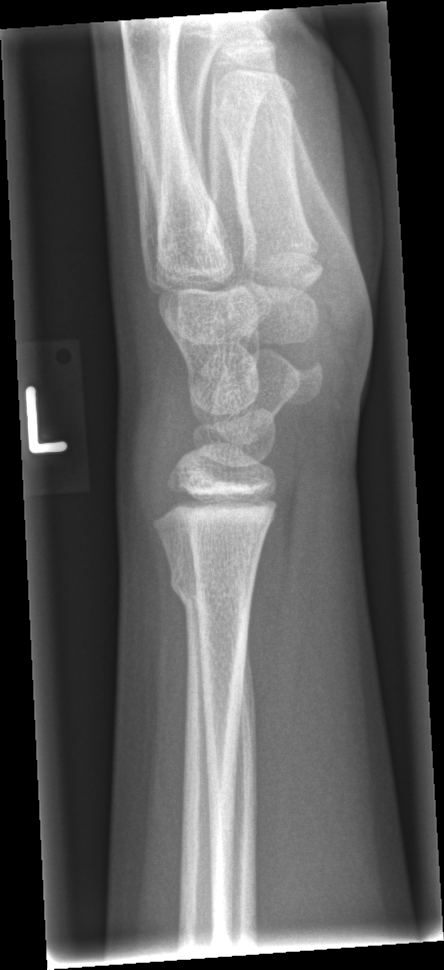
Lat | L wrist X-ray | pediatric patient (female, age 9.5) | index exam
soft-tissue swelling: 115,361,193,543
fracture: 1 @ 166,554,258,620